Lateral; right wrist pediatric wrist radiograph: 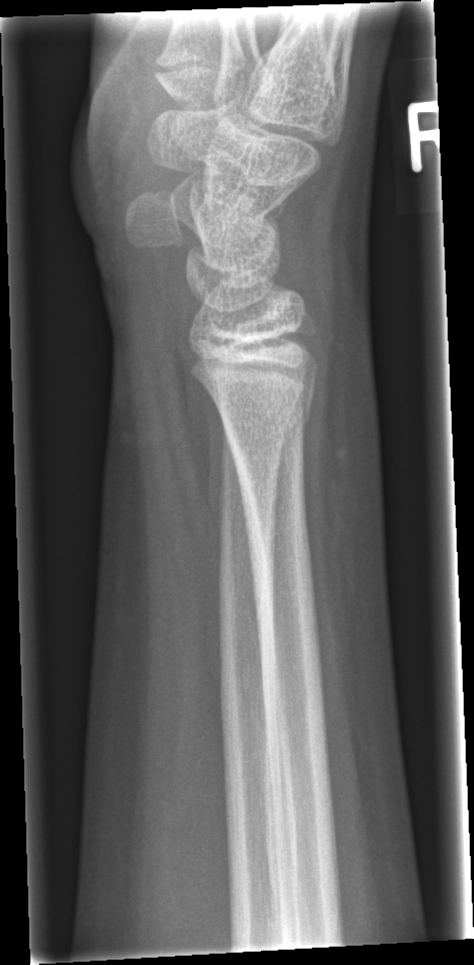

Fracture: 1 @ 213 384 318 451
AO/OTA: 23r-M/2.1